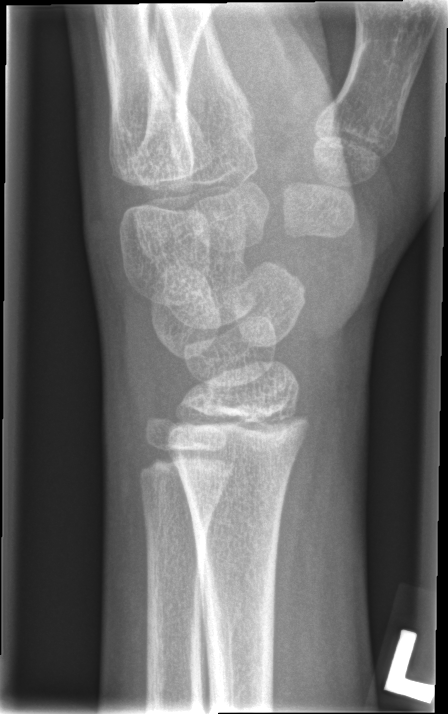 Left wrist radiograph | lateral projection —
Fracture: none labeled